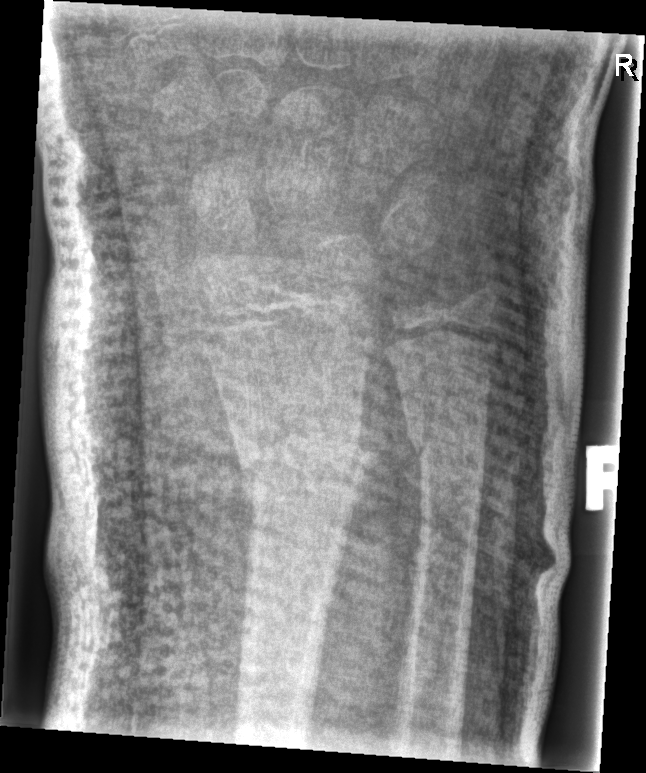 R pediatric wrist radiograph; PA/AP; follow-up study; cast in situ; detector: Siemens:
Two fractures at bbox(229, 400, 377, 507), bbox(402, 389, 491, 477).
Fracture classified AO/OTA 23r-M/3.1; 23u-M/2.1.